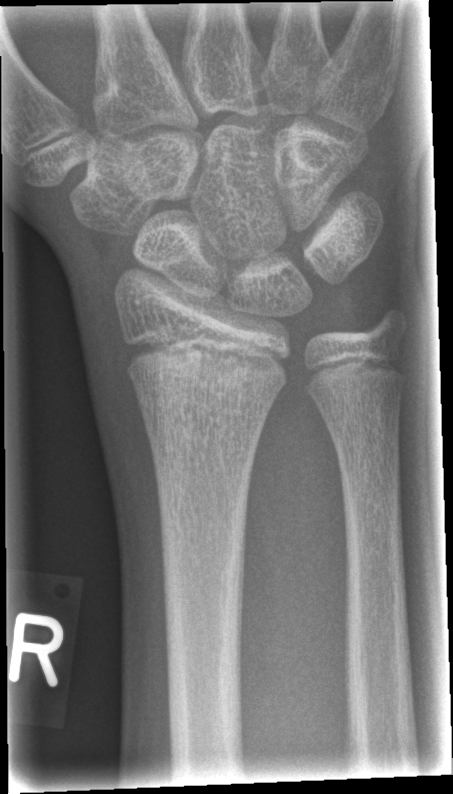
Right wrist XR, AP projection, image width 65.2 mm —
Fracture = none labeled